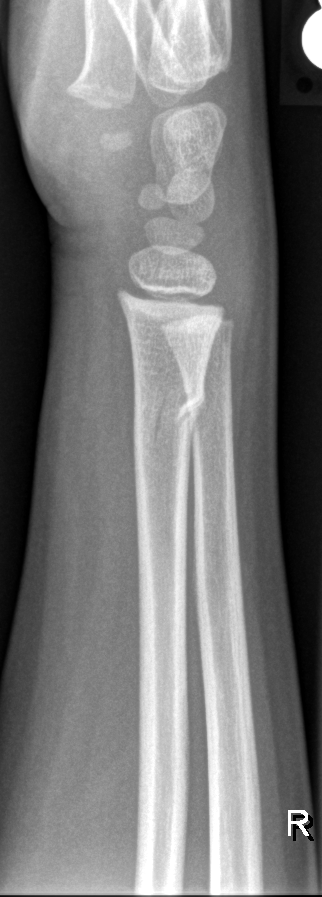
Lat · R wrist plain film · detector: Siemens —
AO/OTA = 23r-M/2.1
Fx = (left=129, top=379, right=209, bottom=447)